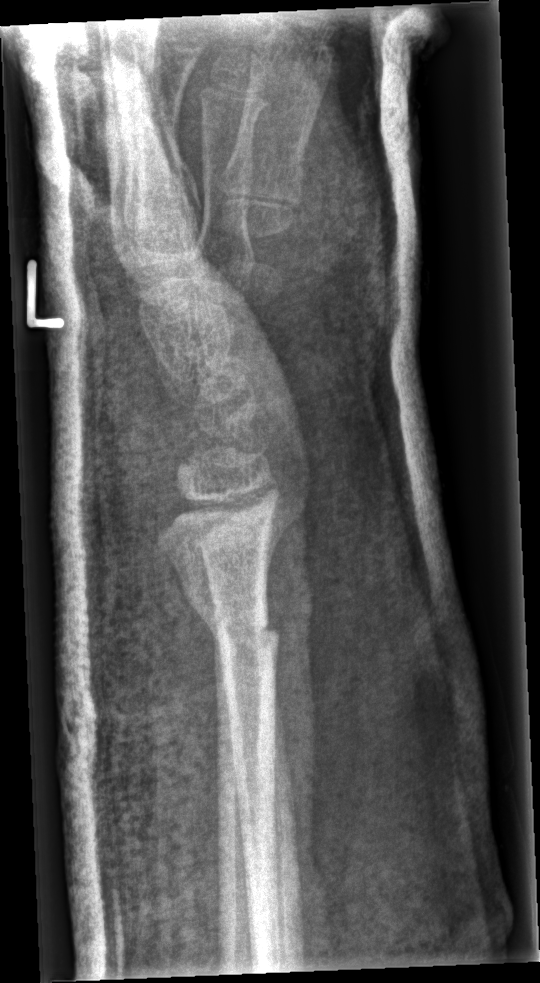 Lateral; Lt pediatric wrist radiograph; age 9.1 y, boy; cast in situ; acquired on Siemens —
Boxes as x1,y1,x2,y2 (top-left / bottom-right, pixel units). Bone fracture identified at 181 584 282 672. AO/OTA classification: 23r-M/3.1.